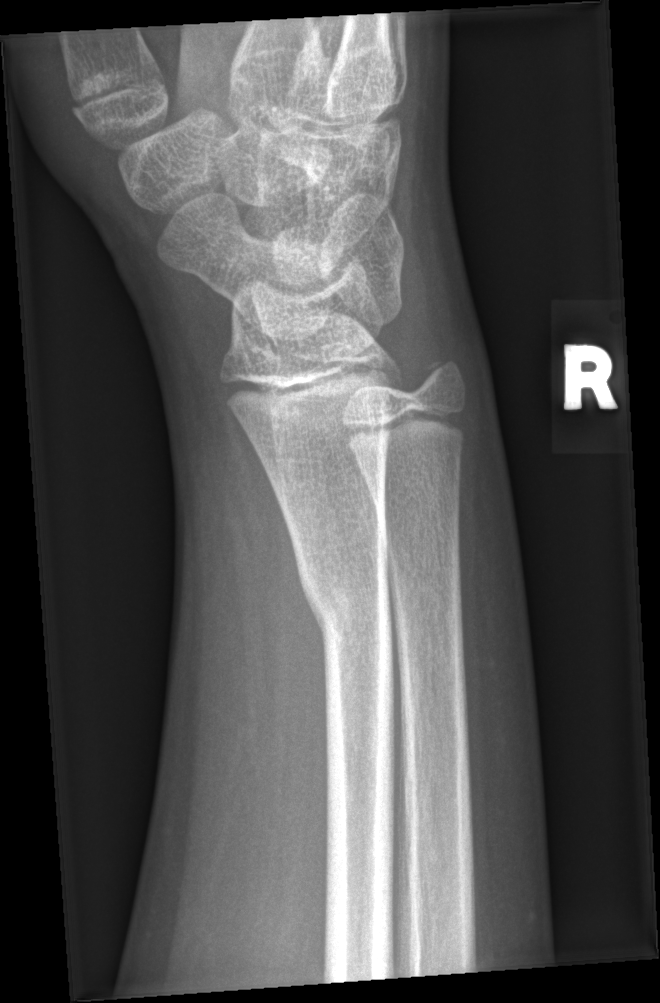

Lateral | right wrist pediatric wrist radiograph | 11.8-year-old girl | initial study.
Fracture: bbox(297, 559, 397, 652) bbox(414, 349, 471, 404).